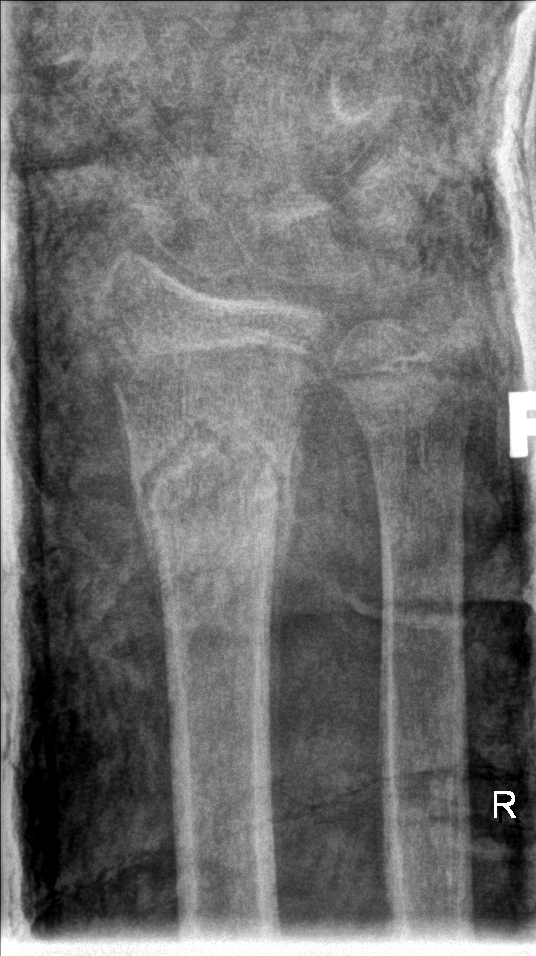 PA; right plain radiograph of the wrist; 12.1y M; follow-up study; imaged through cast; 536 by 956 pixels
Pixel coordinates, top-left origin, xyxy. Periosteal reaction: (left=261, top=394, right=308, bottom=913) (left=128, top=474, right=168, bottom=650). AO code 23r-M/3.1; 23u-E/7. One bone fracture at (left=126, top=406, right=298, bottom=543).